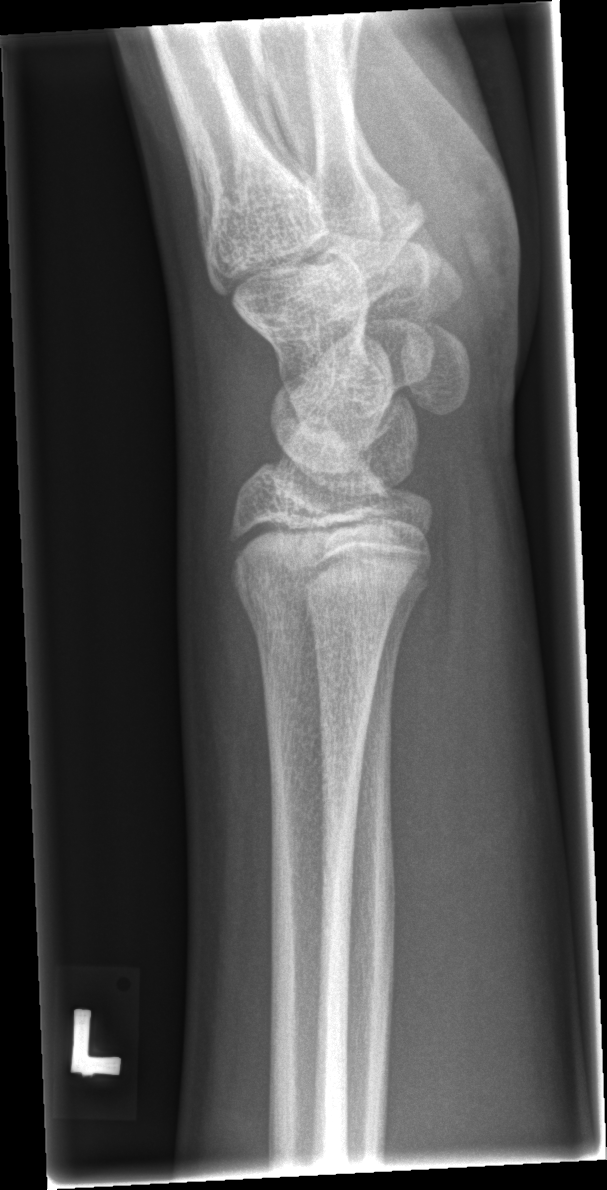

Lateral projection, Lt wrist radiograph, index exam —
Bounding boxes in image-pixel xyxy. AO/OTA classification: 23r-M/2.1. Fracture: bbox(236, 571, 414, 659).